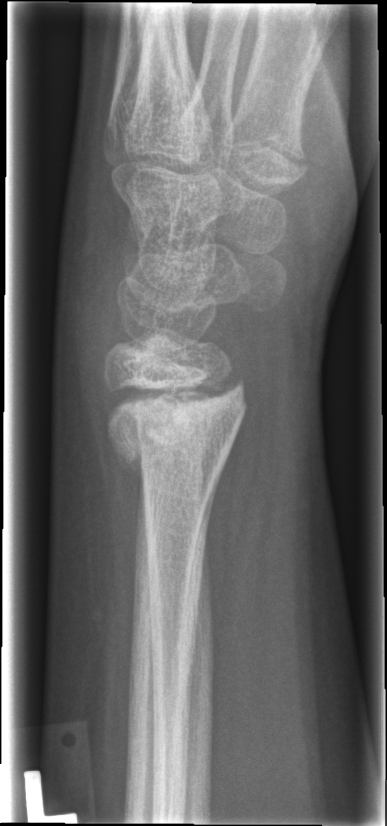

Plain radiograph of the wrist; lateral view
Boxes as x1,y1,x2,y2 (top-left / bottom-right, pixel units).
Fracture classified AO/OTA 23r-E/2.1; 23u-E/7.
Osteopenia.
Fx identified at [102, 360, 248, 470].